L wrist XR; lat; 8.2y M; initial study; image width 76.6 mm. 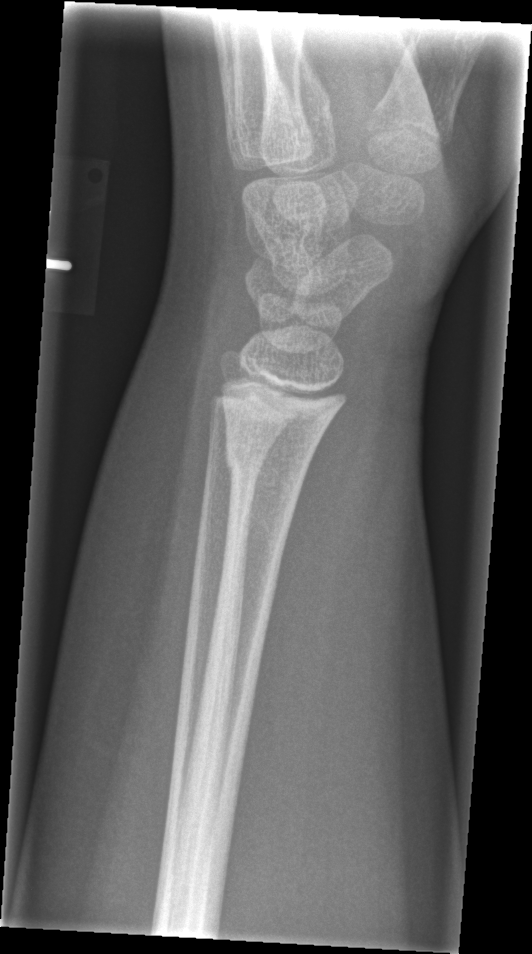
• Pixel coordinates, top-left origin, xyxy.
• One bone fracture at [221, 429, 313, 500].
• AO/OTA classification: 23r-M/2.1.